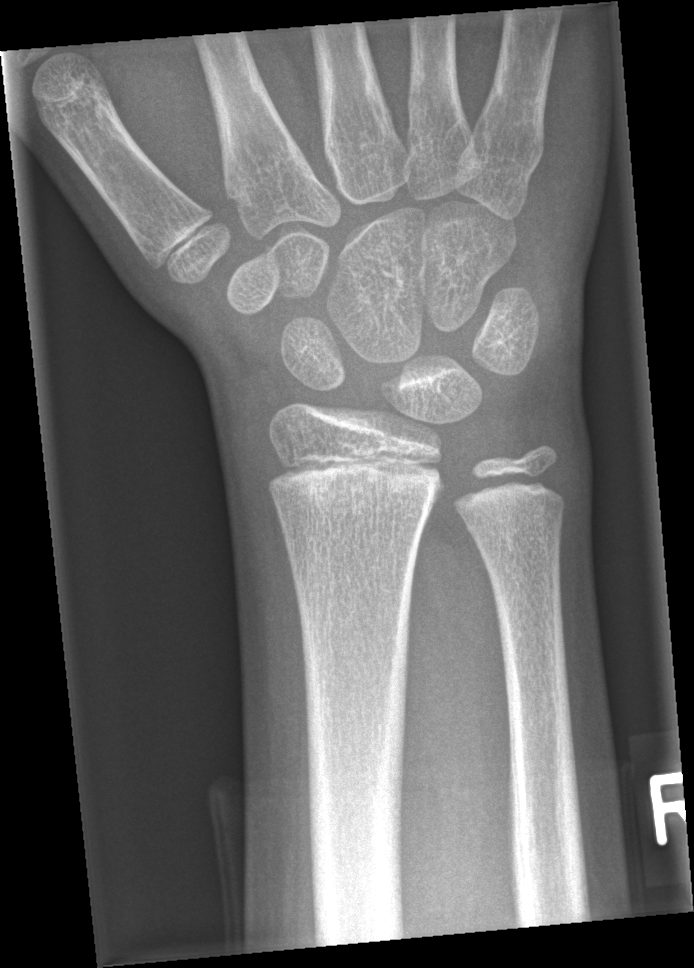
Rt plain radiograph of the wrist, frontal projection, initial study, 99.9 mm image width —
Bone fracture = none labeled